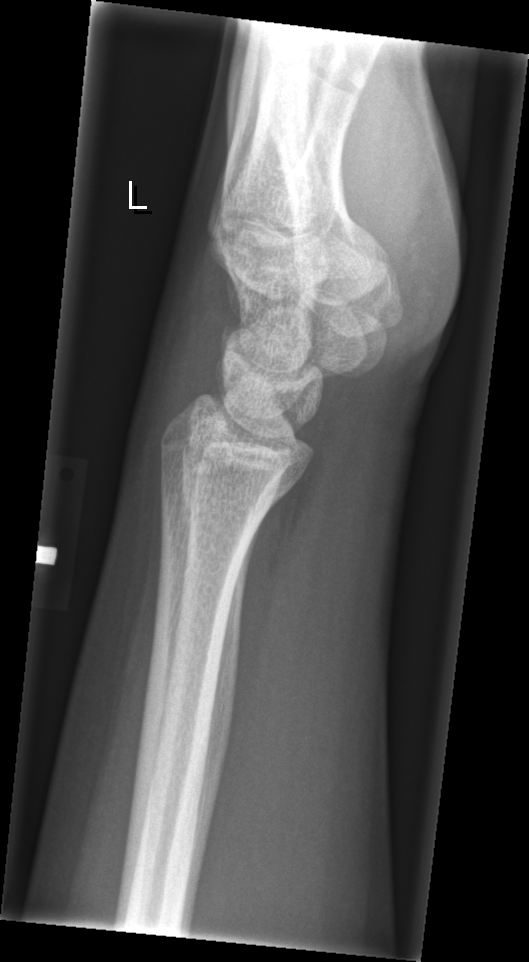 Left wrist radiograph | lat | presentation radiograph | Siemens:
bone fracture = none labeled